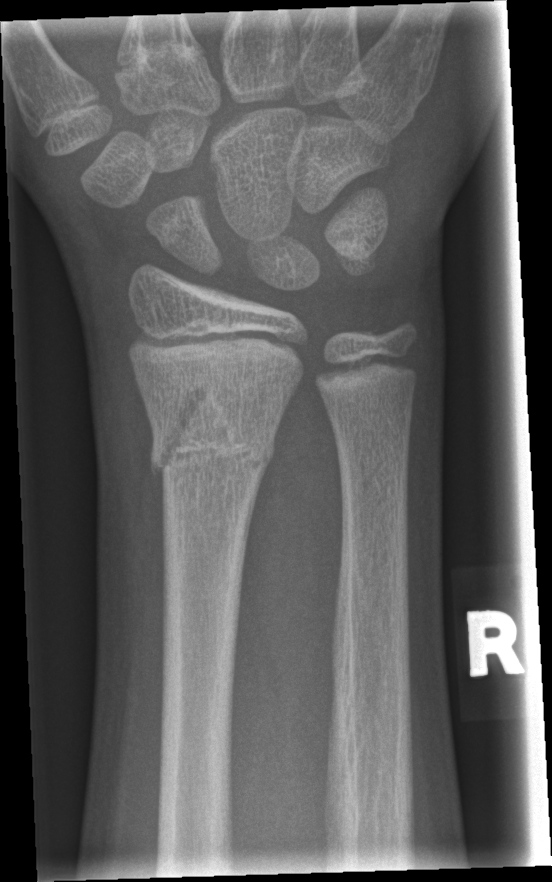 PA projection · Rt plain radiograph of the wrist · index exam
Pixel coordinates, top-left origin, xyxy.
AO code 23r-M/3.1.
Bone fracture: bbox(148, 377, 279, 485).